Lt wrist XR, lat, age 15 y, boy:

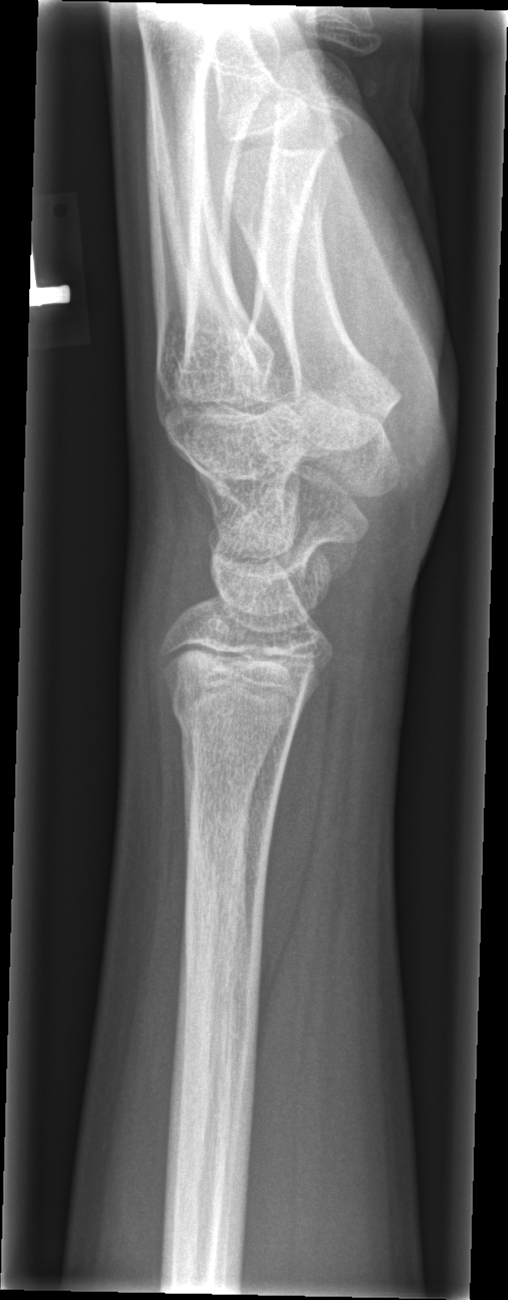 Q: Is there a fracture?
A: Bone fracture: 179,818,274,1141 | 162,673,310,741
Q: AO code?
A: AO code 23r-M/2.1